Right wrist X-ray | lat view | boy, 8.6 yo 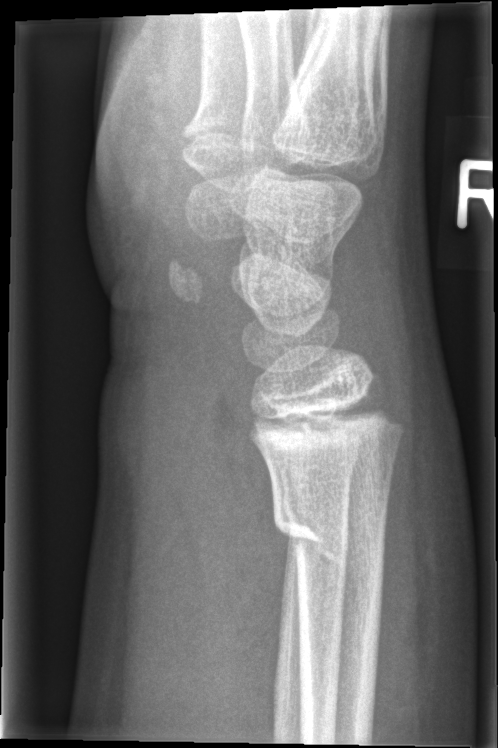 # bounding boxes in image-pixel xyxy
pronatorsign: 201 365 295 712
fracture: 269 478 394 578
ao: 23-M/2.1